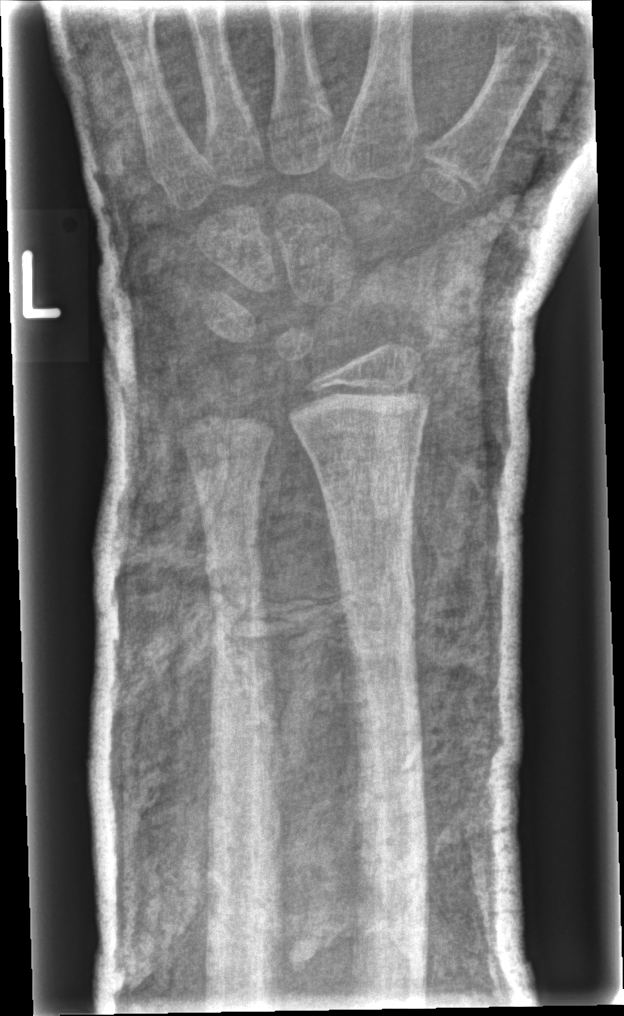

Left wrist X-ray, posteroanterior —
AO classification = 23-M/3.1
Fx = 2 @ (335, 548, 421, 637) (196, 534, 268, 609)